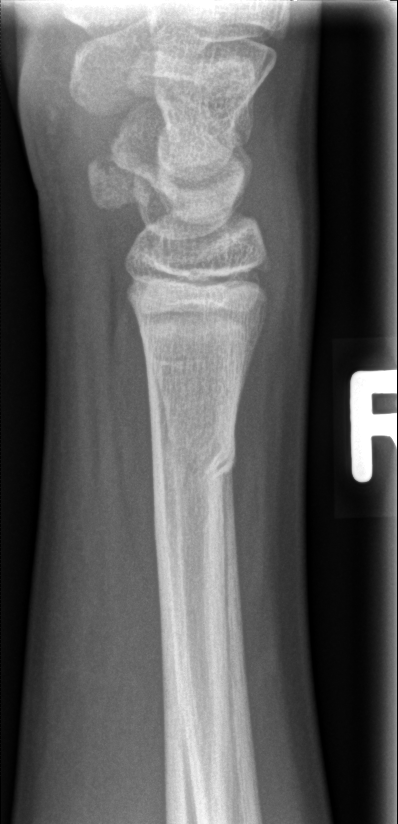

Right wrist plain film · lateral · acquired on Siemens
One bone fracture at [x1=148, y1=424, x2=238, y2=490].